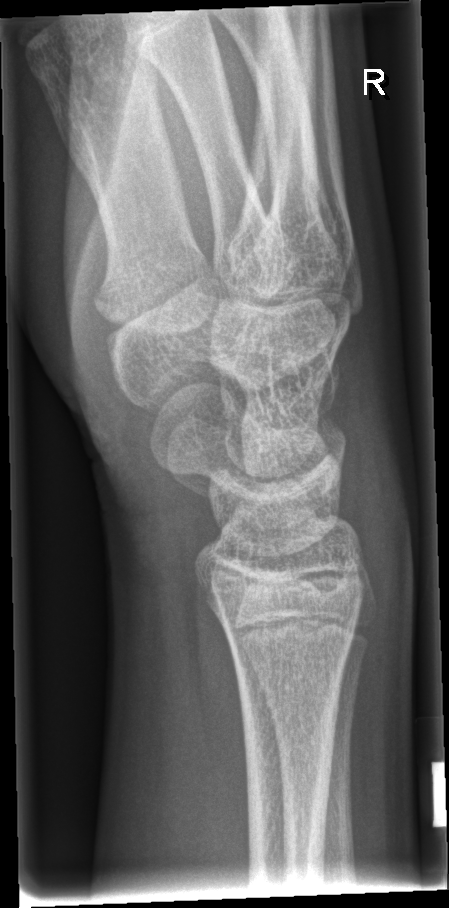

R wrist radiograph | lat | age 14.1 y, male.
Fx: none.